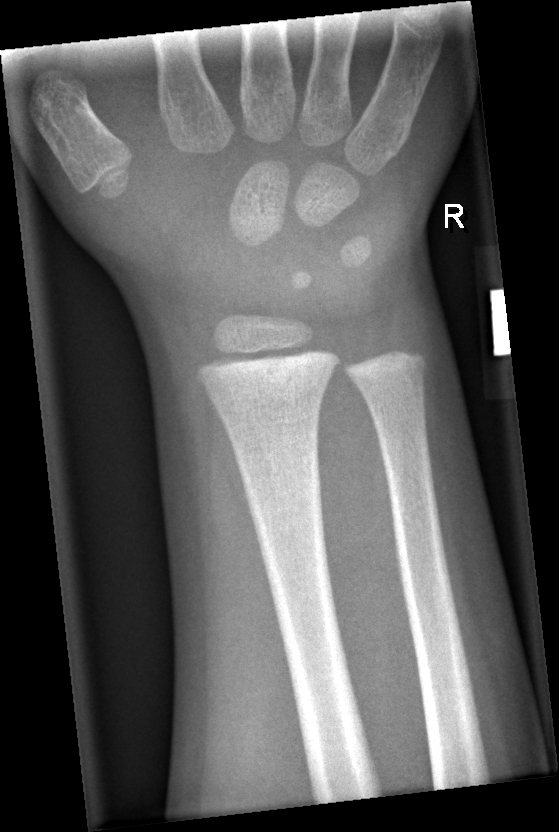 AP view | Rt plain radiograph of the wrist | male, 3.8 yo | initial study:
FINDINGS — AO/OTA classification: 23r-E/2.1. One fracture at (192, 343, 345, 406).